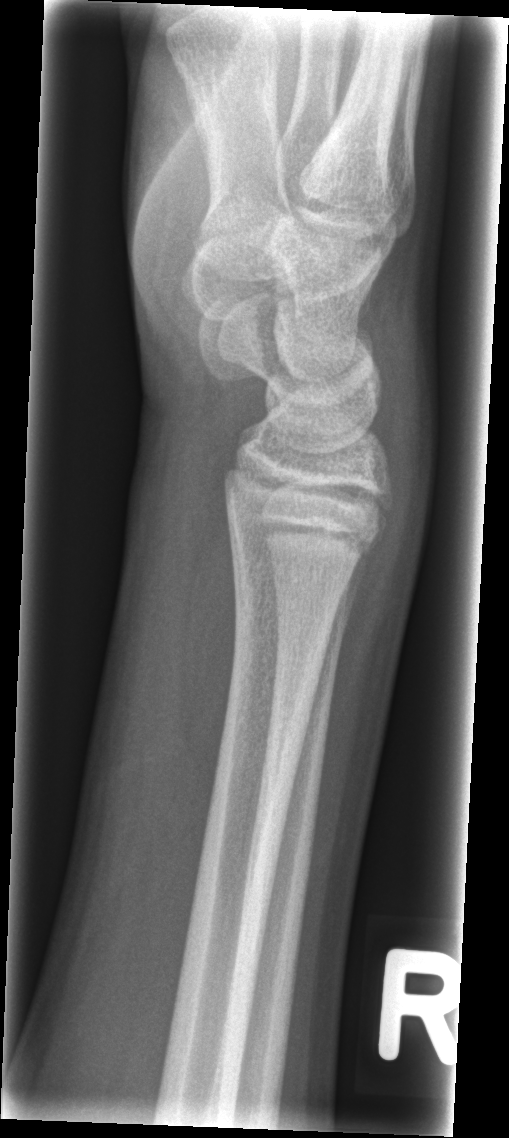

Lateral view | R plain radiograph of the wrist | image 73.3 mm wide | image size 509x1138 —
Boxes as x1,y1,x2,y2 (top-left / bottom-right, pixel units). Fracture: 217 468 394 562. AO/OTA classification: 23r-E/2.1.